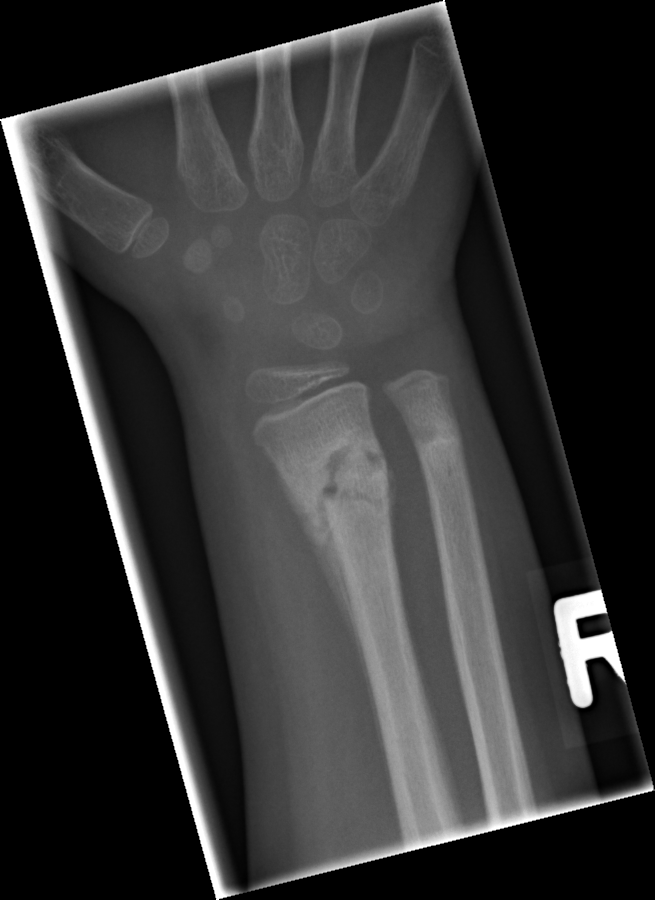
R wrist X-ray | PA | pediatric patient (female, age 4.6) | acquired on Siemens
* Osteopenia.
* Periosteal thickening identified at <266,449>-<394,797> <382,452>-<403,600>.
* AO code 23-M/3.1.
* Fracture: <288,426>-<395,549> <408,413>-<466,472>.